Lat projection; Rt wrist XR; pediatric patient (boy, age 17); subsequent exam; cast present

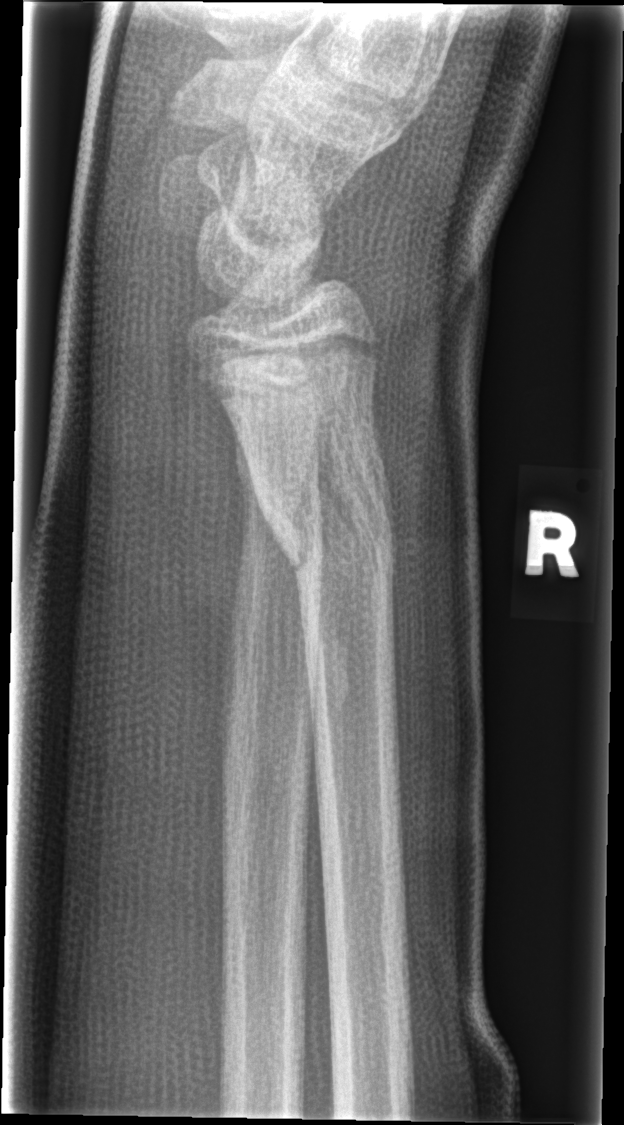 Boxes as x1,y1,x2,y2 (top-left / bottom-right, pixel units).
Bone fracture: 250 407 403 604.